PA view · left wrist radiograph · image 85.2 mm wide · image size 592x804.
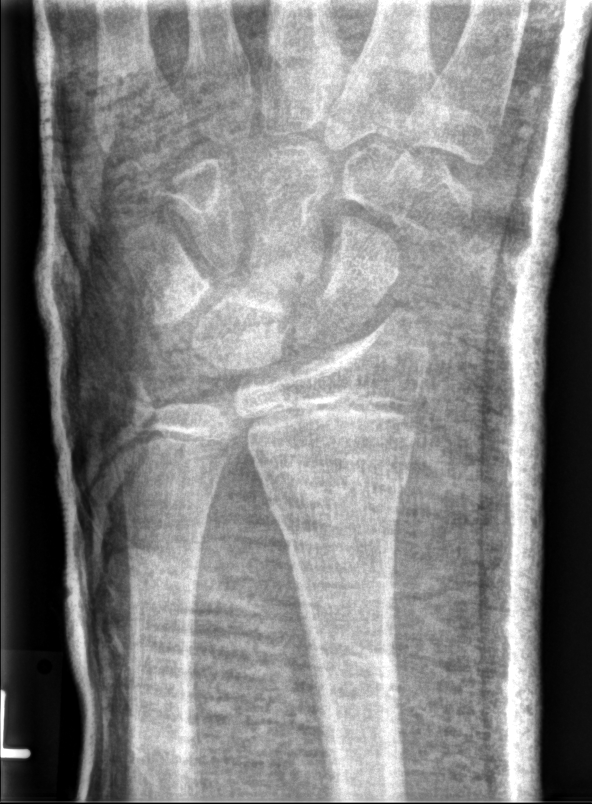 Findings: Two Fx at (left=259, top=459, right=409, bottom=526); (left=102, top=364, right=163, bottom=425).